R wrist X-ray, posteroanterior view, age 12.6 y, male, cast present
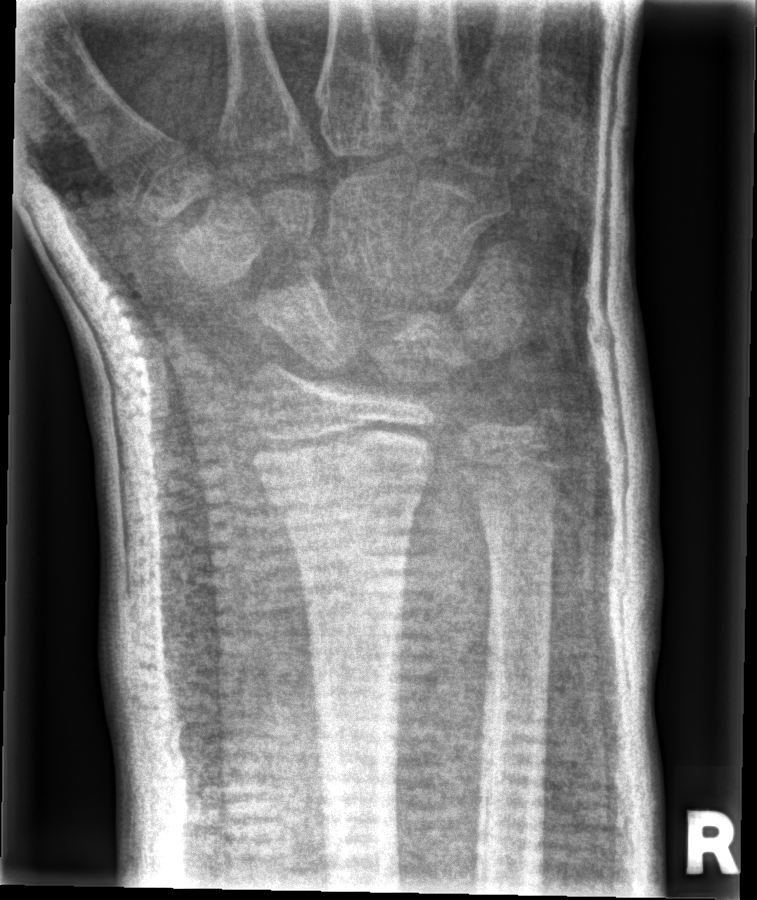
- Bounding boxes in image-pixel xyxy.
- Fx identified at 257 439 439 527.
- AO code 23r-M/3.1.